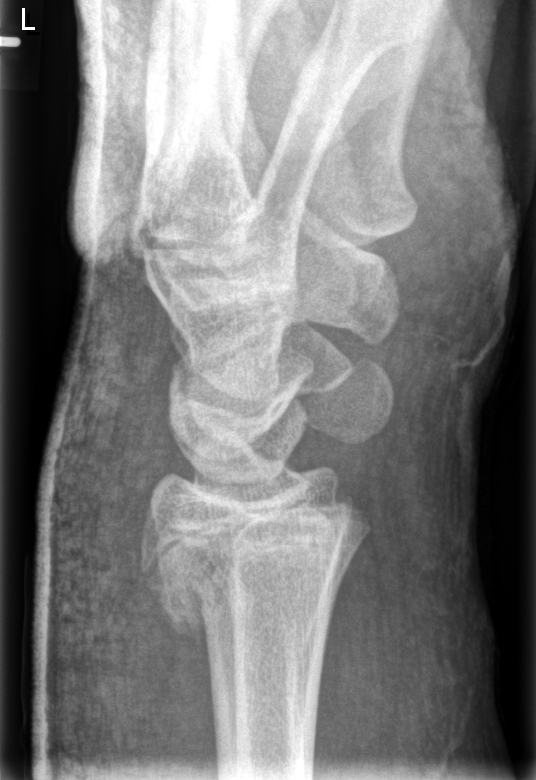 Left wrist XR | lateral view | age 16 y, male | follow-up | image size 536x780.
fracture: bbox(137, 482, 372, 642)